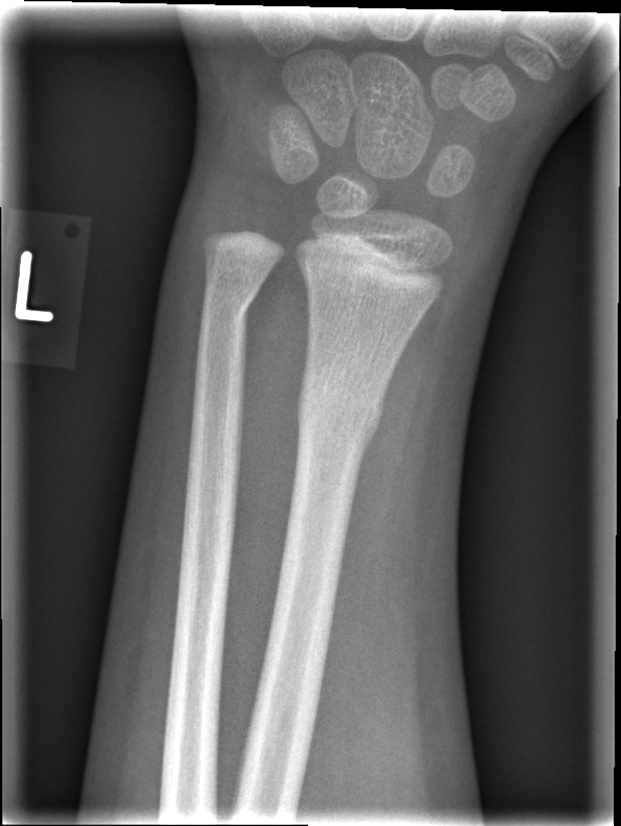

Posteroanterior · left pediatric wrist radiograph
Fracture = 294 378 387 450
  196 286 259 334